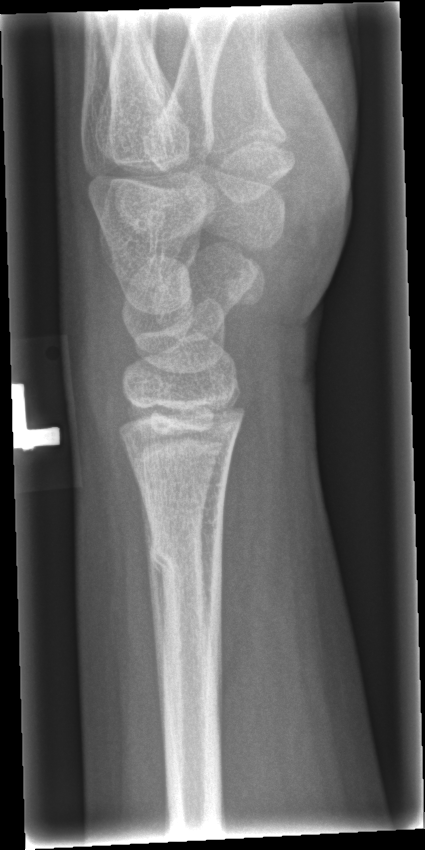
Lt plain radiograph of the wrist; lateral projection; boy, 11.2 yo; 425 by 850 pixels:
FINDINGS: Fracture: 147,537,224,580.